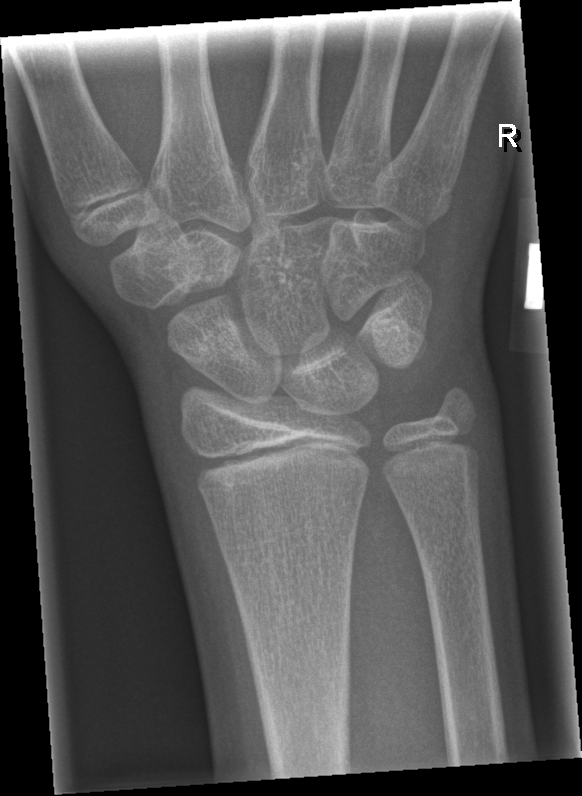
Rt wrist plain film; AP; image size 582x796.
Fracture: none labeled.